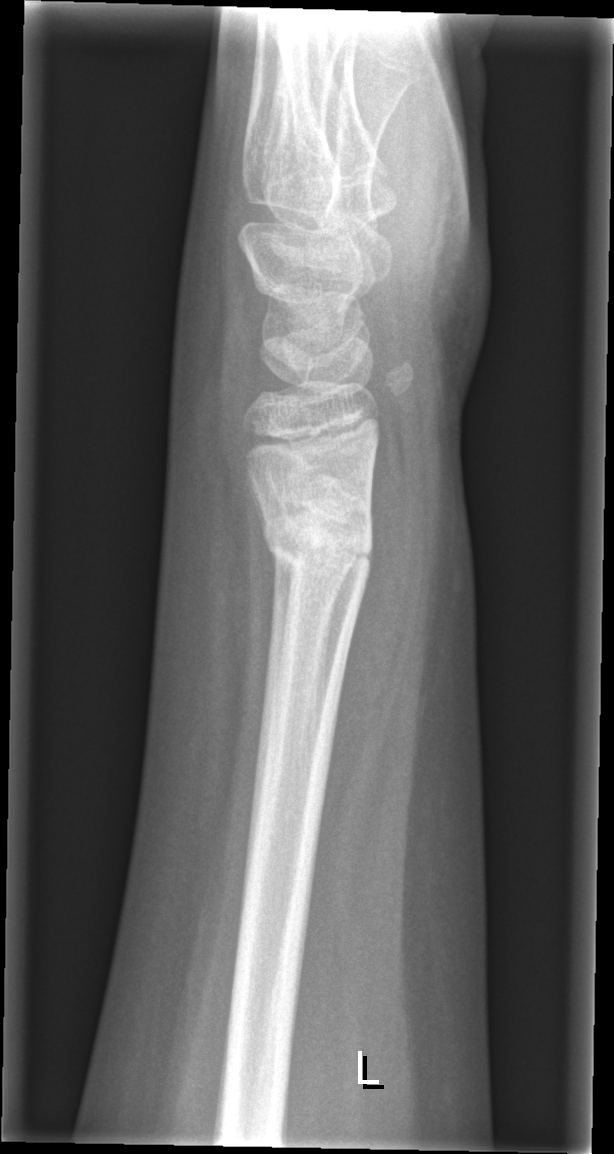 Lat, left wrist X-ray, image size 614x1154 —
One Fx at (left=260, top=509, right=376, bottom=579).